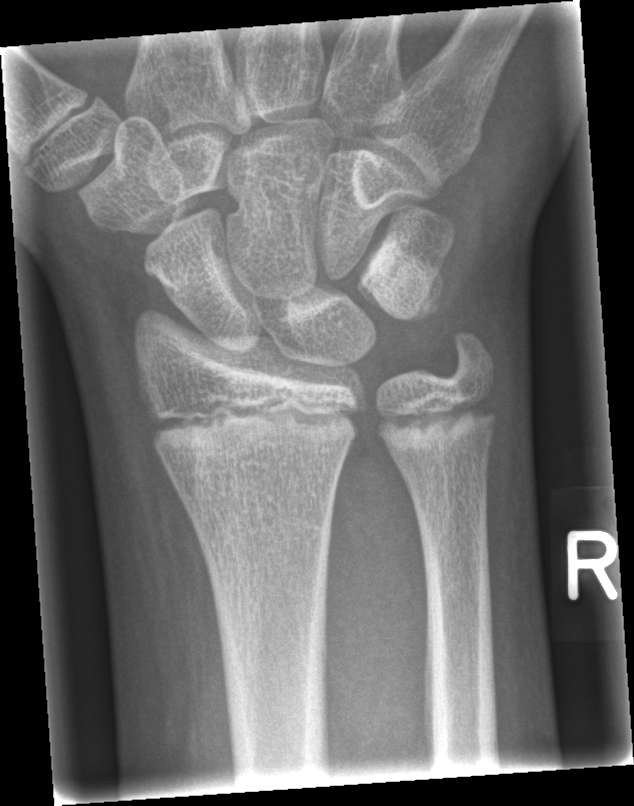 R pediatric wrist radiograph; AP view; 14.5y M; Siemens.
Q: Any fracture seen?
A: No Fx annotated